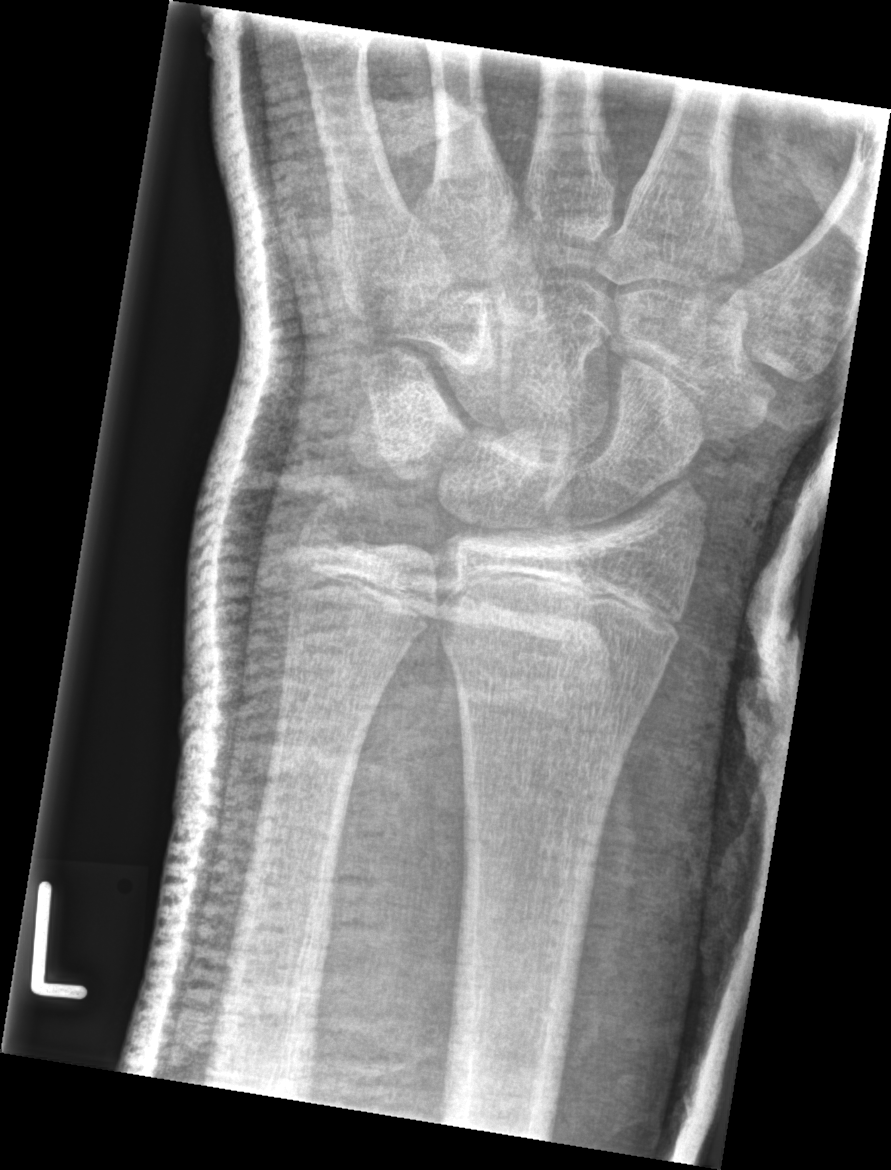 PA projection, Lt wrist radiograph, 14.6y M —
Fracture classified AO/OTA 23r-M/3.1; 23u-E/7. Bone fracture identified at 437,557,688,681; 289,486,369,570.